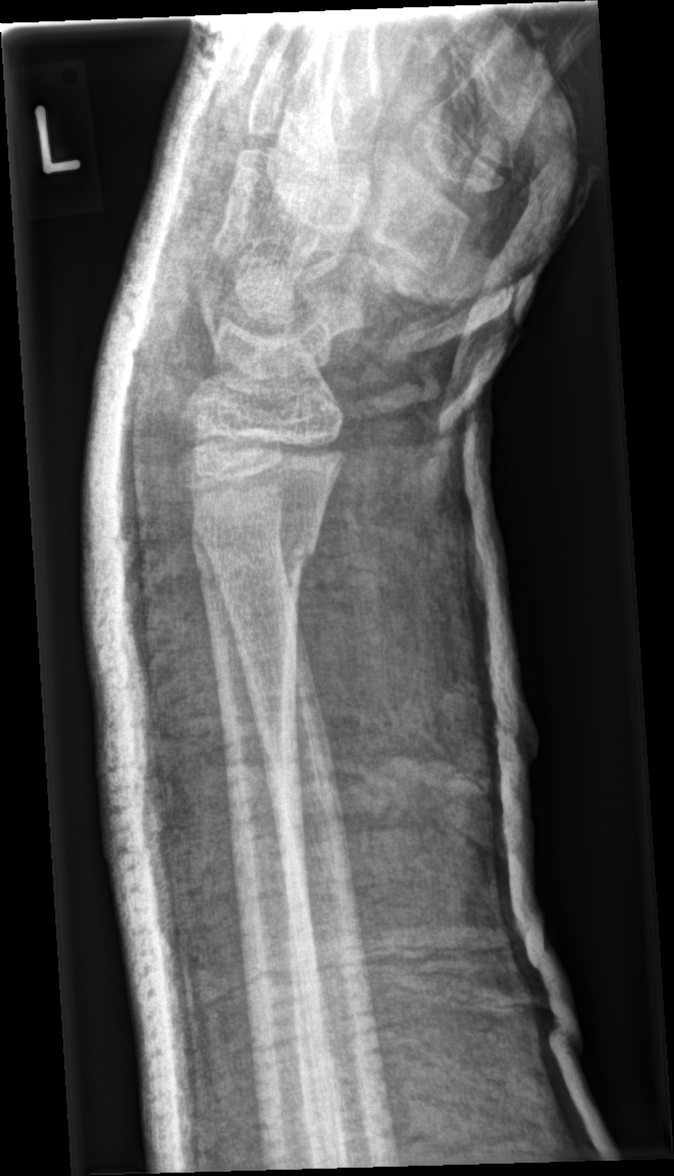 Lateral; Lt pediatric wrist radiograph; follow-up; imaged through cast —
• Fracture identified at [188, 510, 323, 595].
• AO/OTA classification: 23r-M/3.1; 23u-E/7.